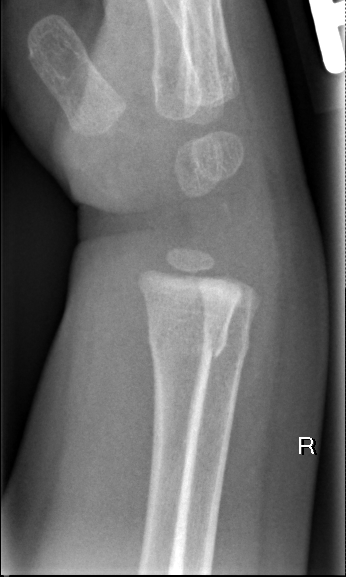

Lateral view, right wrist plain film, age 1.6 y, female.
- Pixel coordinates, top-left origin, xyxy.
- Two bone fractures at [145, 321, 231, 364], [200, 329, 254, 361].
- AO code 23-M/2.1.